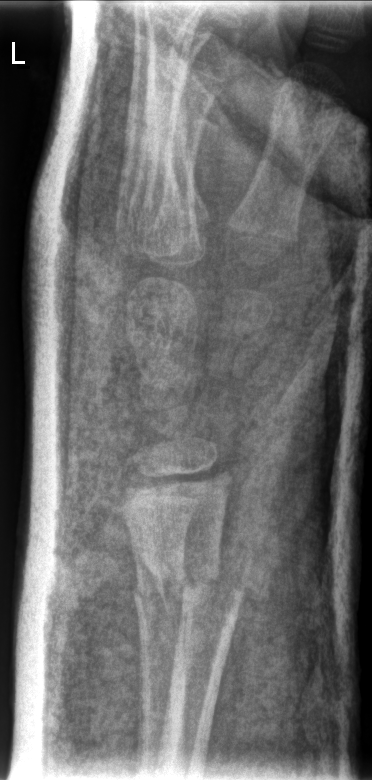 Lt wrist plain film; lateral; age 6.5 y, boy; subsequent exam; in cast; 372 x 780 px:
FINDINGS — Fracture — bbox(134, 547, 257, 622). Fracture classified AO/OTA 23-M/3.1.